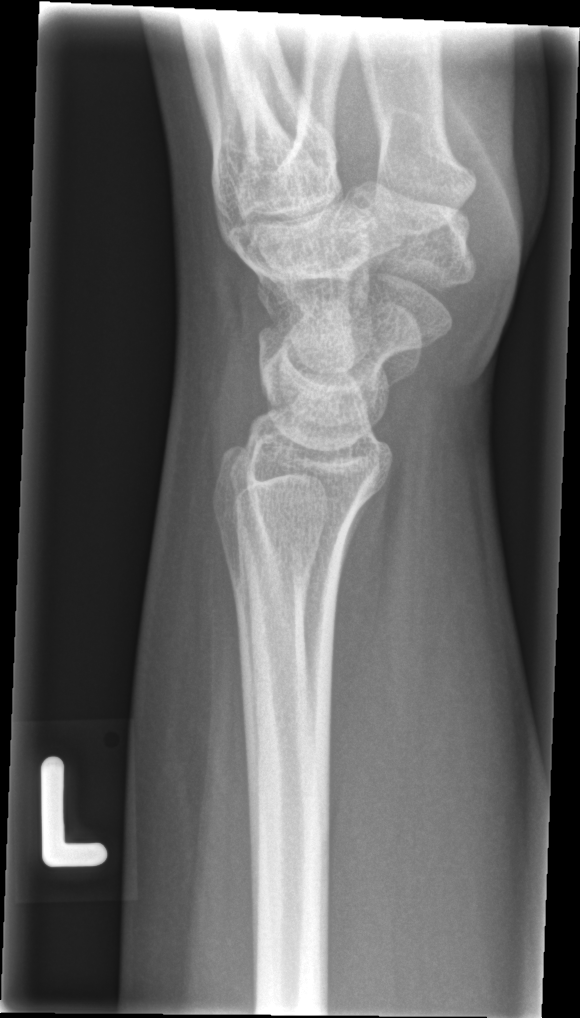
Lat view | Lt wrist radiograph | 16.7-year-old female | detector: Siemens
Fx: none.